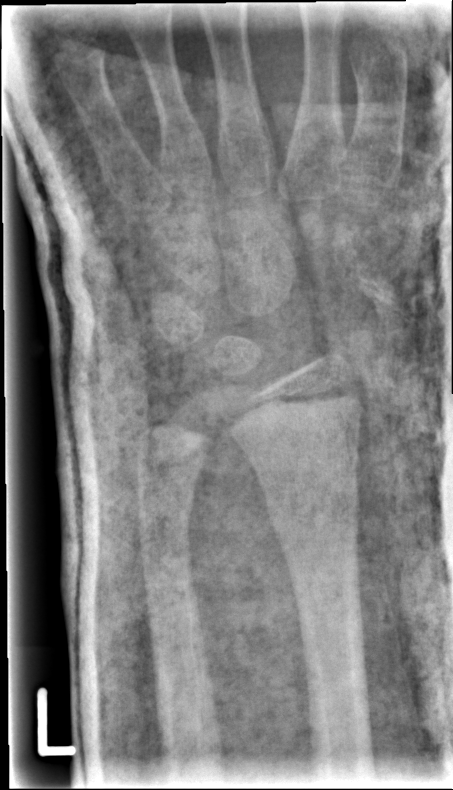
PA view · L wrist X-ray · pediatric patient (female, age 5.9) · image size 453x790
# bounding boxes in image-pixel xyxy
fracture: 2 @ 263 481 363 546
  132 479 196 531
ao: 23-M/2.1